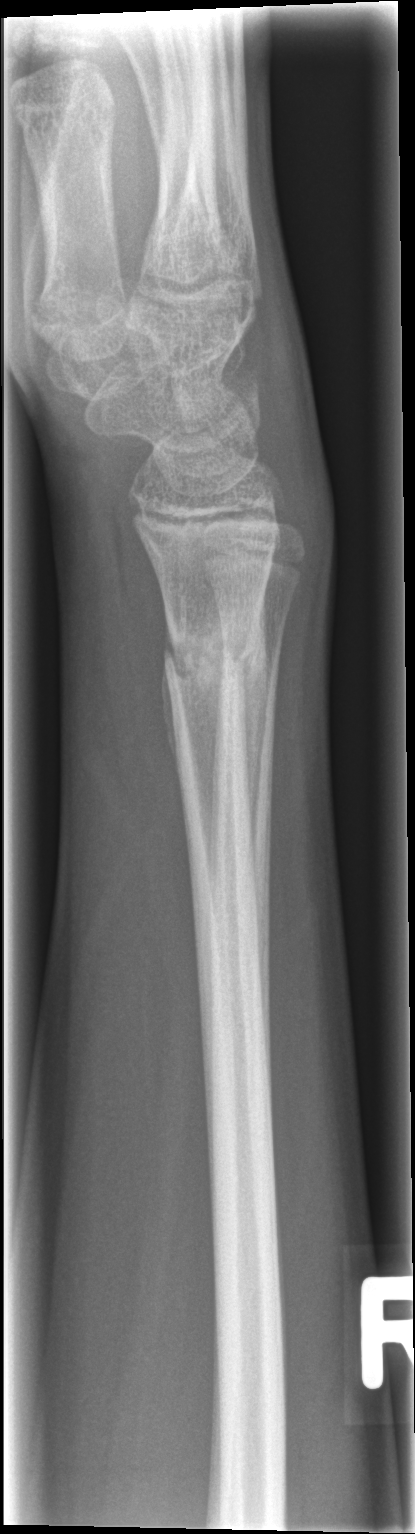 Right wrist plain film | lateral view | image 59.8 mm wide:
* Fracture — 159,612,263,705.
* AO/OTA classification: 23r-M/3.1; 23u-E/7.
* Periosteal reaction: 239,593,269,855 | 160,660,182,797.